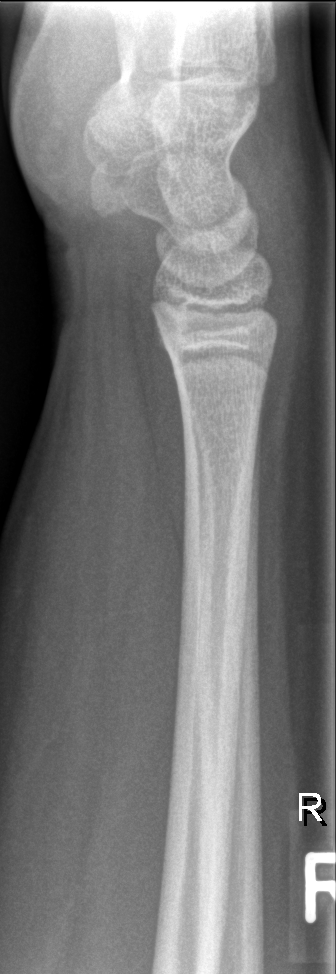

Right wrist XR, lateral projection, Siemens:
FINDINGS — No fracture annotation.